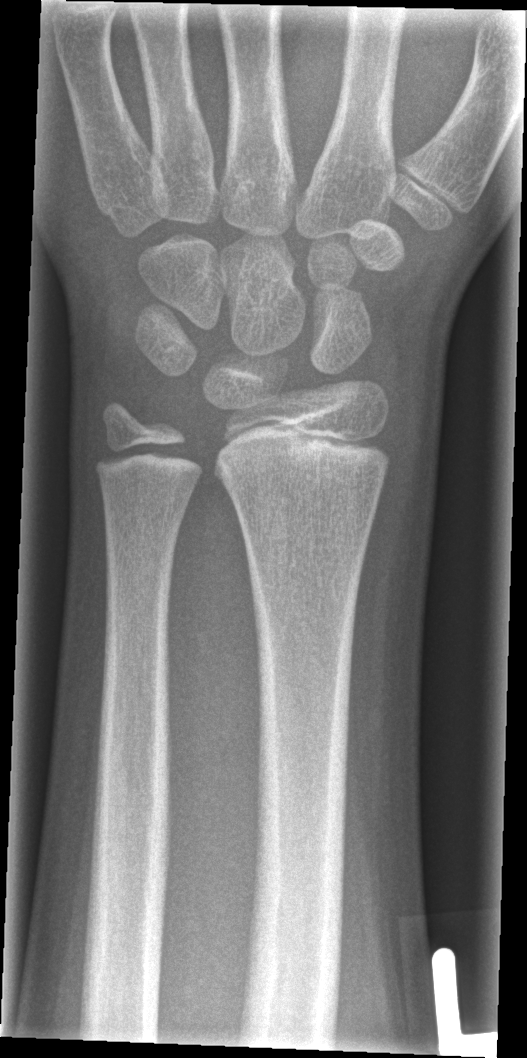
Frontal view · left wrist X-ray · boy, 10.2 yo · initial study.
No fracture bounding box.